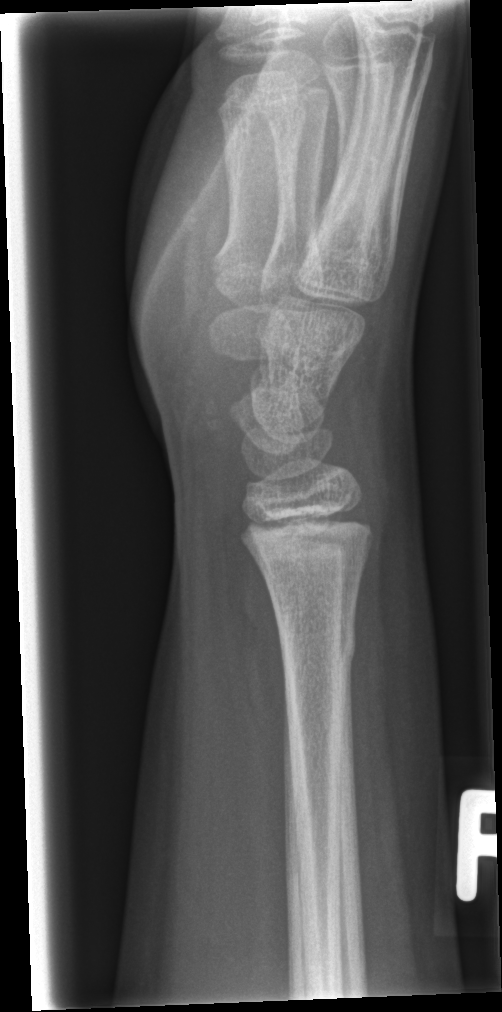 R wrist plain film; lateral projection.
{"ao": "23r-M/2.1", "fracture": "(278, 630, 358, 681)"}